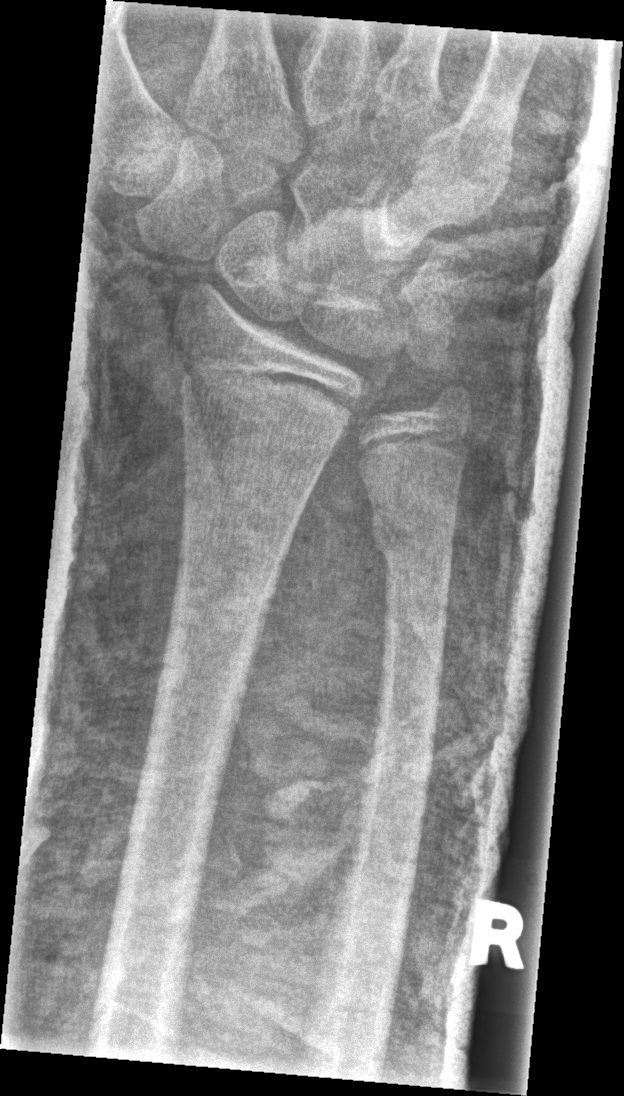 Frontal projection · R plain radiograph of the wrist · girl, 12.5 yo · 89.9 mm image width
FINDINGS: AO/OTA classification: 23r-E/2.1; 23u-M/2.1. Fracture identified at bbox(365, 499, 458, 572).